Left wrist X-ray, posteroanterior view, age 7.1 y, female
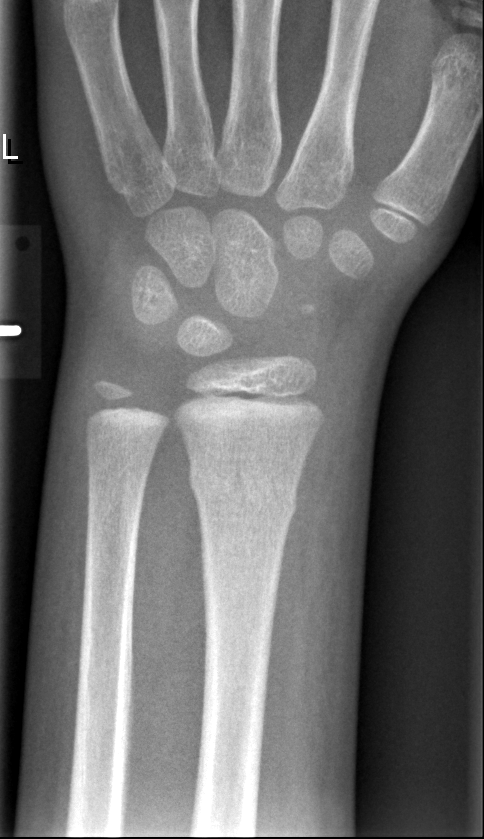

  # boxes as x1,y1,x2,y2 (top-left / bottom-right, pixel units)
  fracture: 1 @ <186,458>-<301,529>